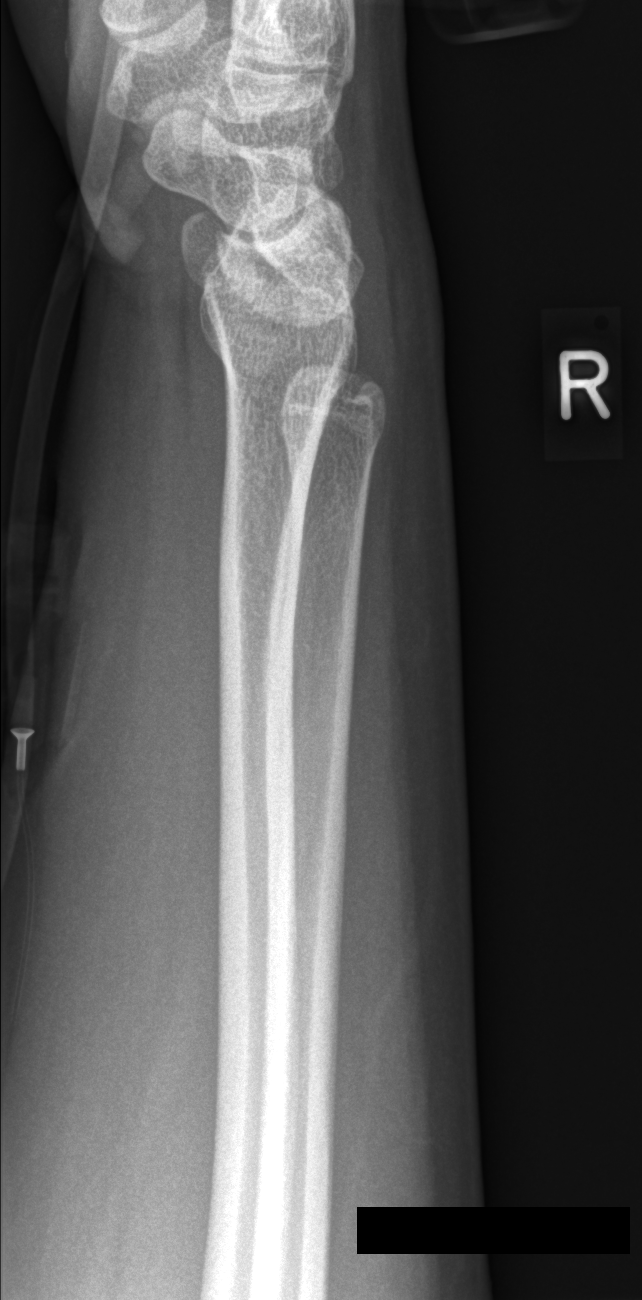
R wrist plain film · lat
Fx: none. Radiopaque foreign body — (11, 720, 40, 786).